PA, right wrist radiograph, image 55.4 mm wide, image size 385x880 —

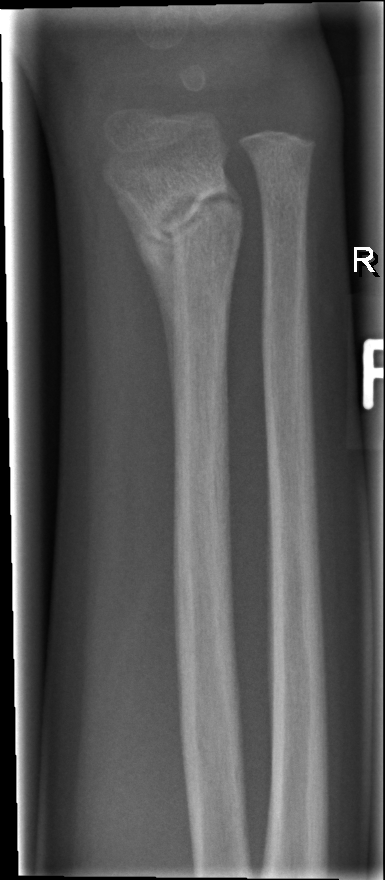

- AO/OTA classification: 23r-M/3.1.
- Osteopenia.
- Periosteal new bone: [116, 191, 175, 402].
- One bone fracture at [135, 169, 249, 268].